Right wrist plain radiograph of the wrist, PA projection, age 10.4 y, girl, initial study.
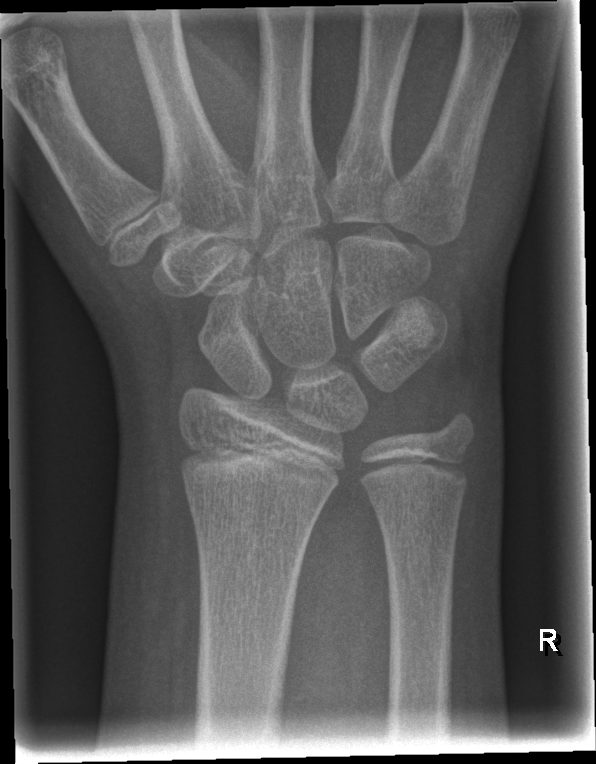

No fracture labeled.